PA | L wrist radiograph | presentation radiograph:
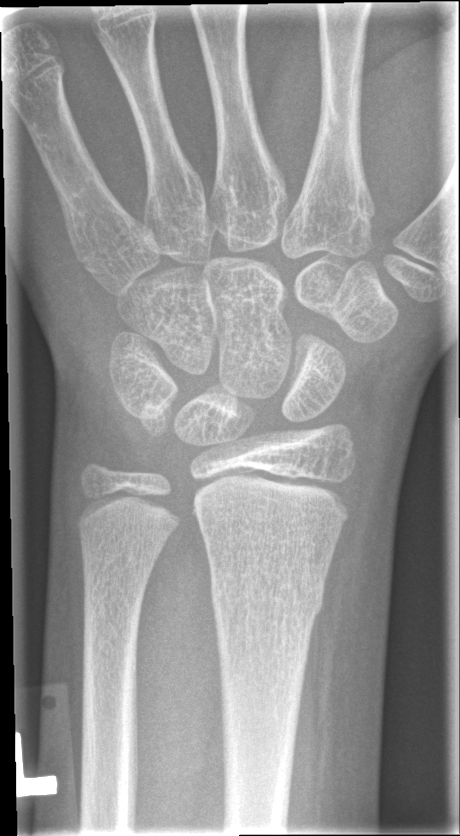

Fx = 208 564 330 625